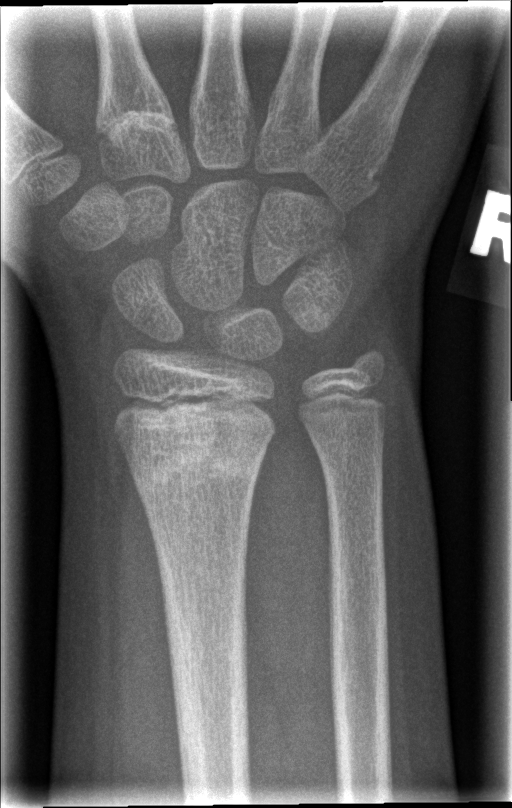 R wrist XR; frontal projection; subsequent exam; acquired on Siemens; image size 512x808.
AO classification = 23r-M/2.1
bone fracture = 1 @ (128, 443, 268, 496)